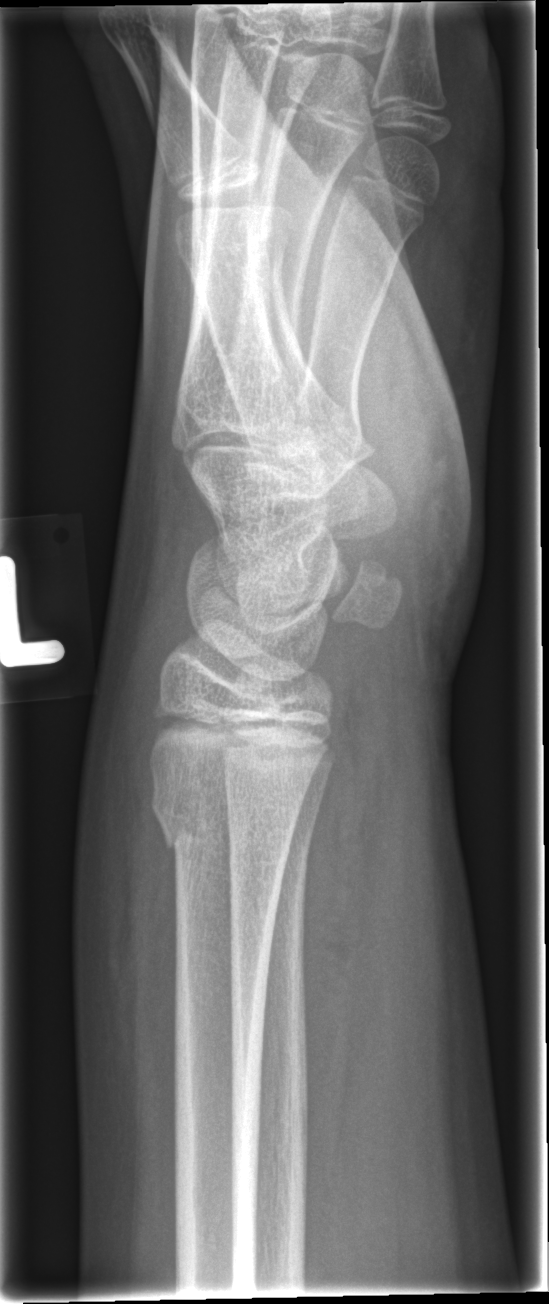 L wrist X-ray · lateral · male, 14.2 yo · acquired on Siemens · 549x1304 —
FINDINGS — (pixel coordinates, top-left origin, xyxy) One fracture at [x1=145, y1=771, x2=300, y2=873]. Pronator quadratus fat-pad sign: [x1=297, y1=679, x2=378, y2=1146]. One soft-tissue finding at [x1=65, y1=564, x2=180, y2=1192]. Fracture classified AO/OTA 23r-M/3.1; 23u-E/7.